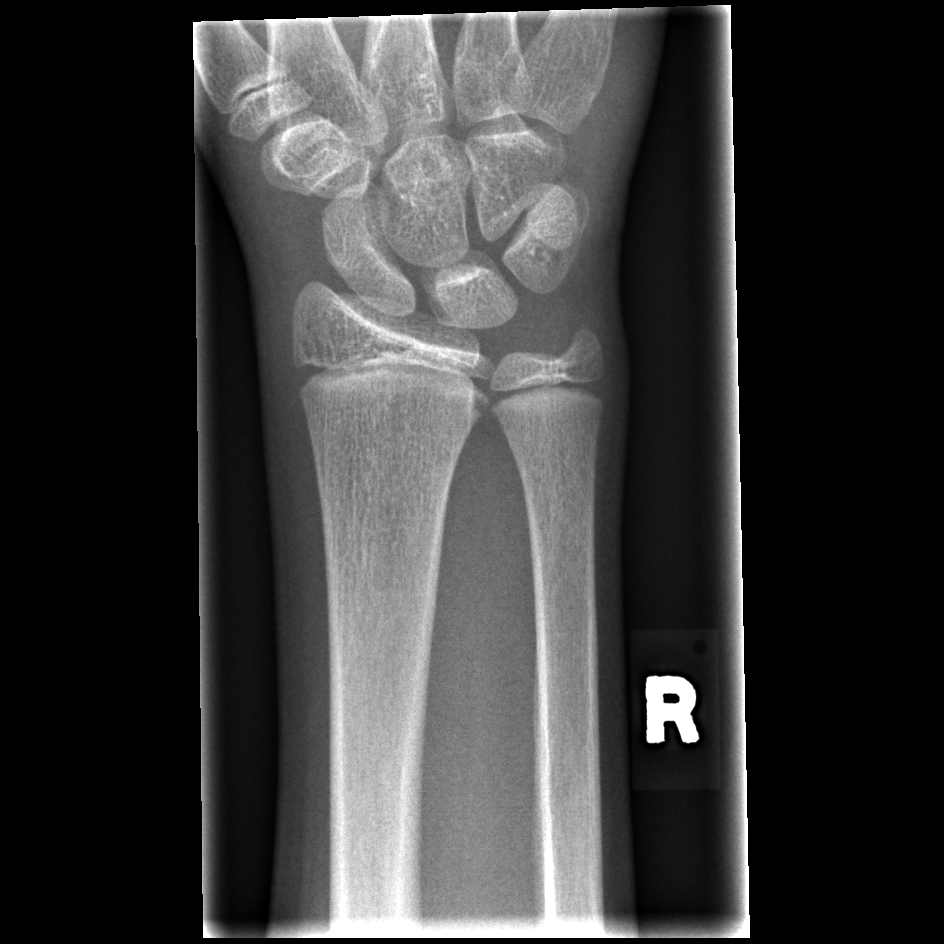
Right wrist XR · posteroanterior view · 135.0 mm image width · image size 944x944
Fx = none labeled